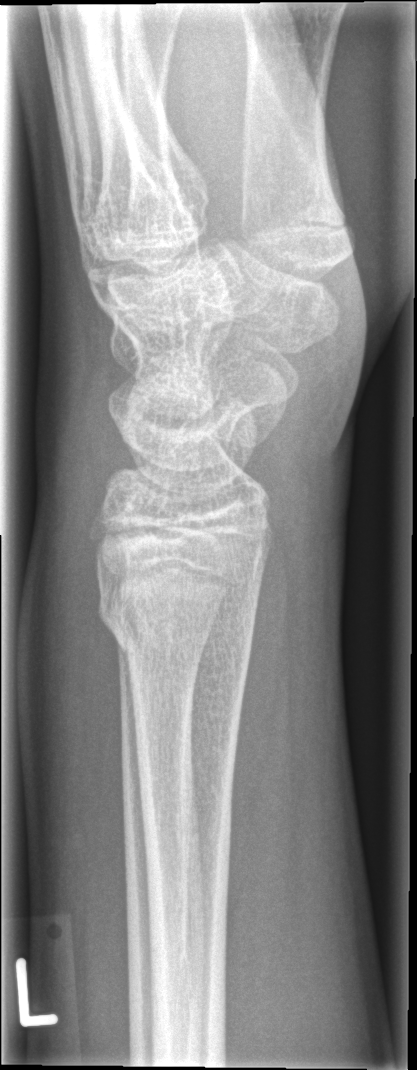

Lat projection · left wrist plain radiograph of the wrist.
ao: 23r-M/2.1; 23u-E/7
softtissue: 1 @ 21,383,132,942
fracture: 91,565,262,687